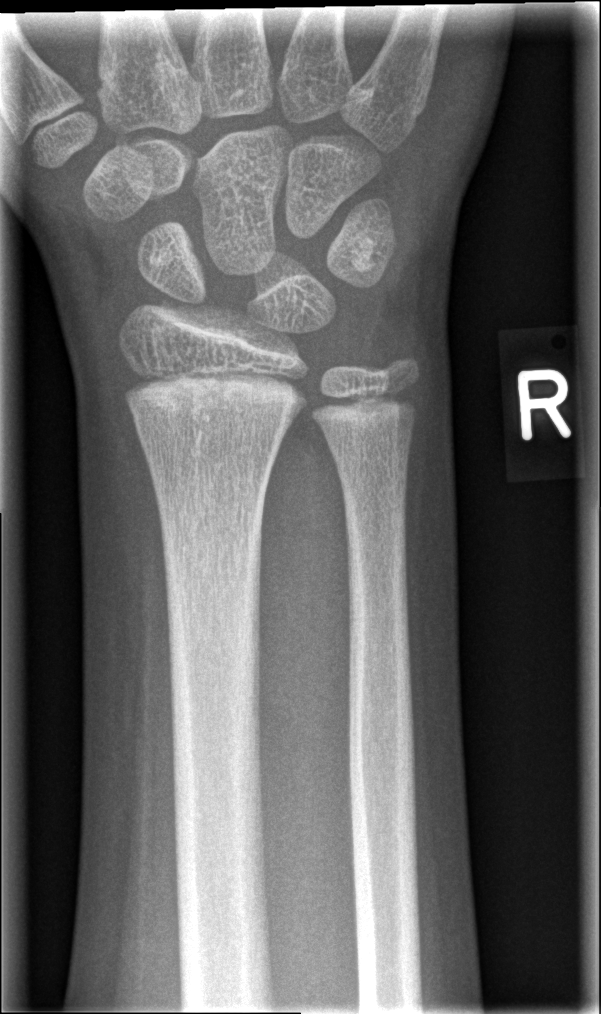
Right wrist X-ray, PA, pediatric patient (male, age 10.1), 601x1014.
Q: AO code?
A: AO/OTA classification: 23r-M/2.1
Q: Fracture present?
A: Fracture present, though not clearly seen in this view